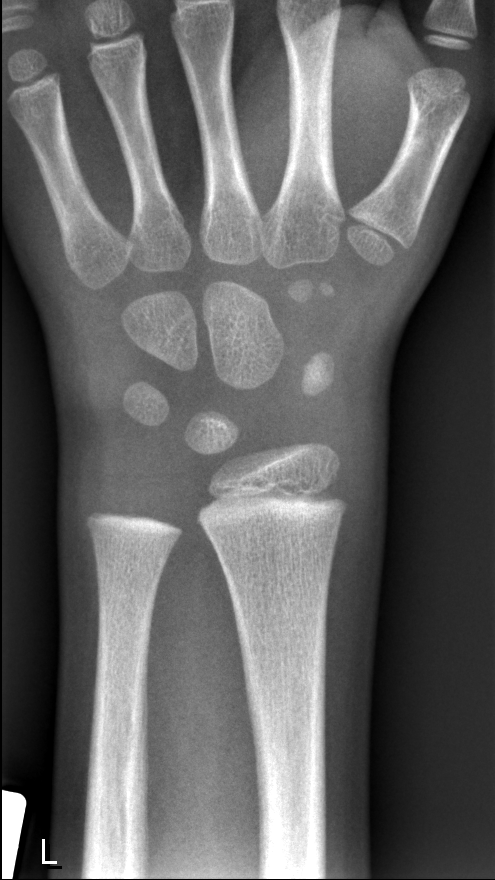
Frontal projection; L wrist radiograph; age 7.2 y, boy; acquired on Siemens —
• No fracture bounding box.